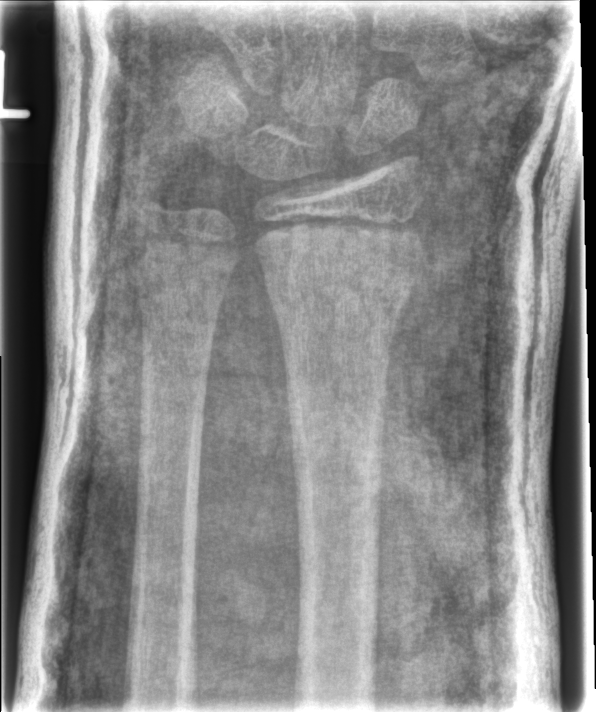
Lt wrist XR | posteroanterior projection —
Fracture identified at (254, 239, 421, 336).